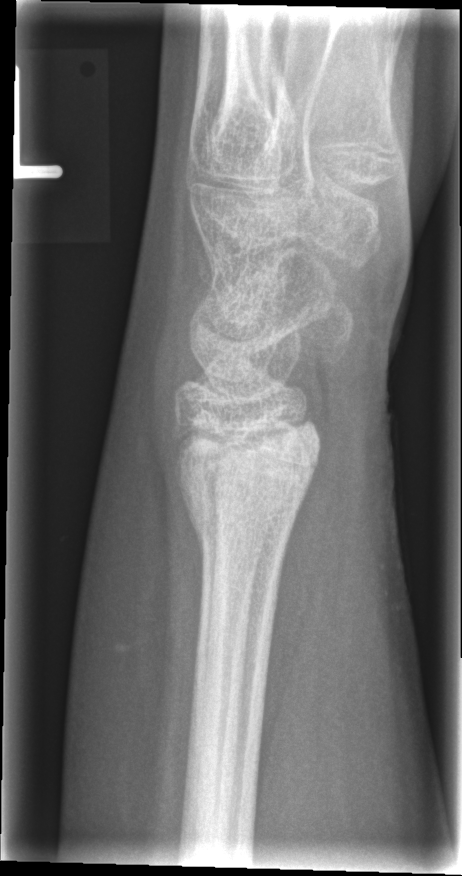

Lat view, left wrist X-ray.
AO code 23r-M/3.1. Fx: [176, 451, 309, 564].